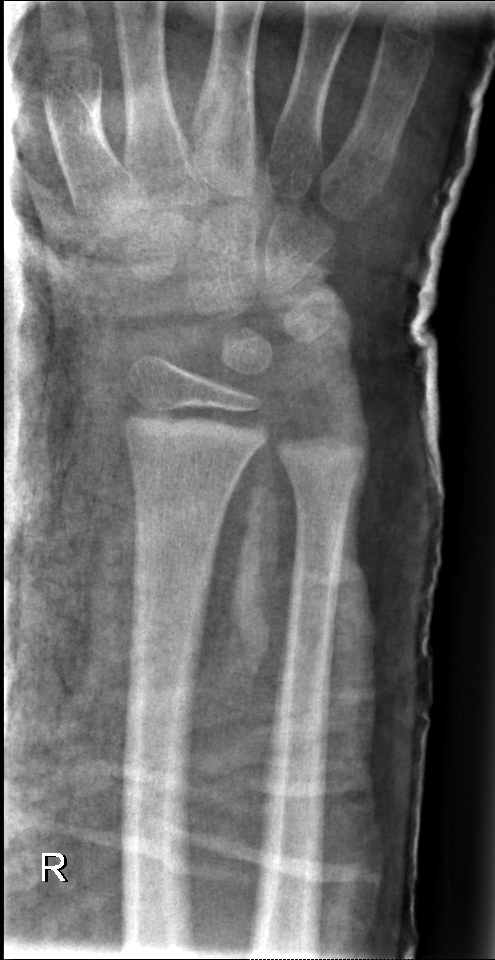 Frontal | right pediatric wrist radiograph | 6.4y M | acquired on Siemens | 495x960
* AO/OTA classification: 23r-E/2.1.
* Fx present but not clearly seen in this view.